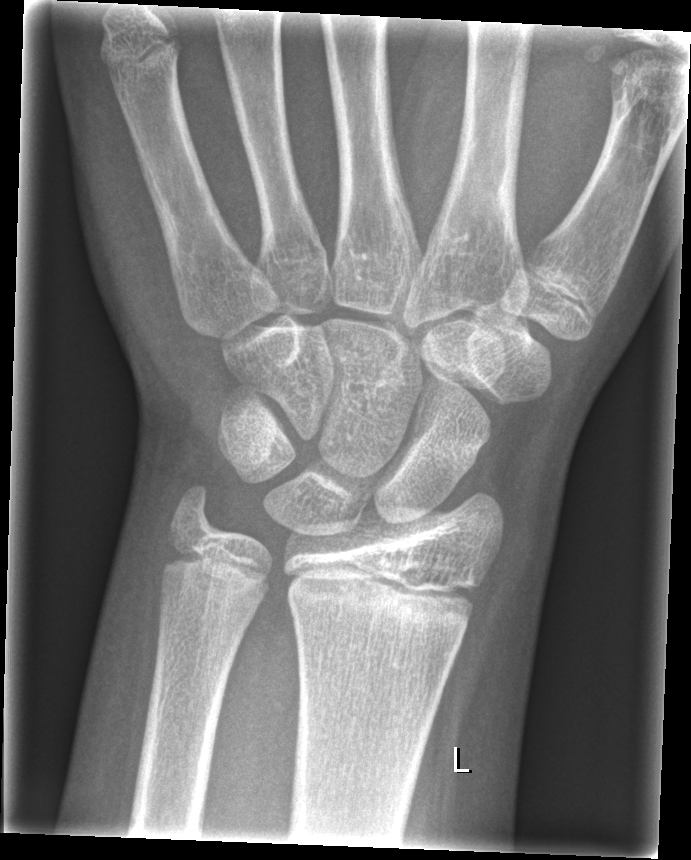 PA/AP projection; L wrist X-ray; equivocal findings —
Fracture = present but not clearly seen in this view
AO/OTA = 23r-E/1